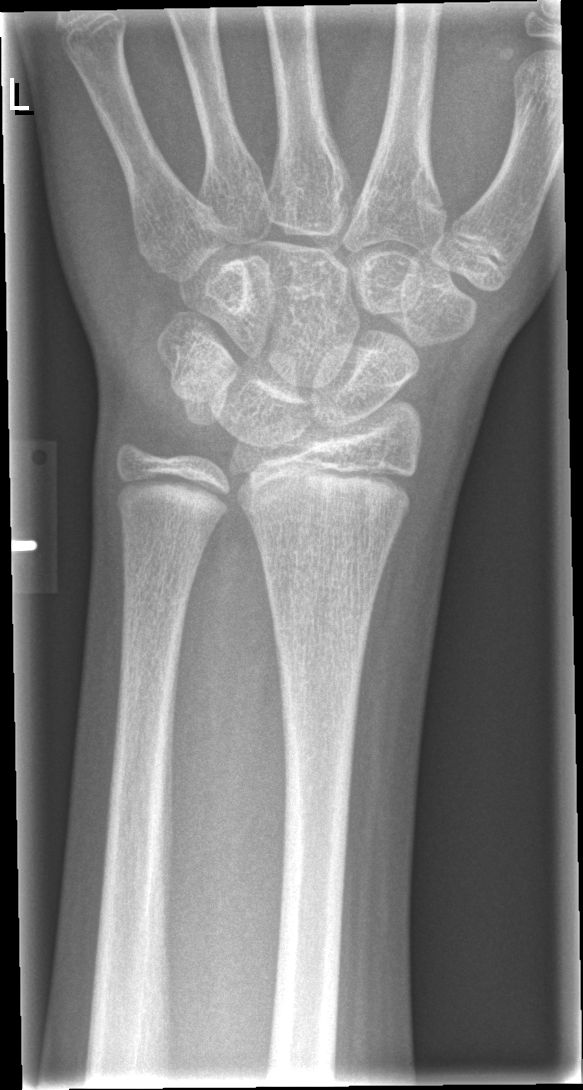

Frontal, left wrist X-ray —
Fx: none.